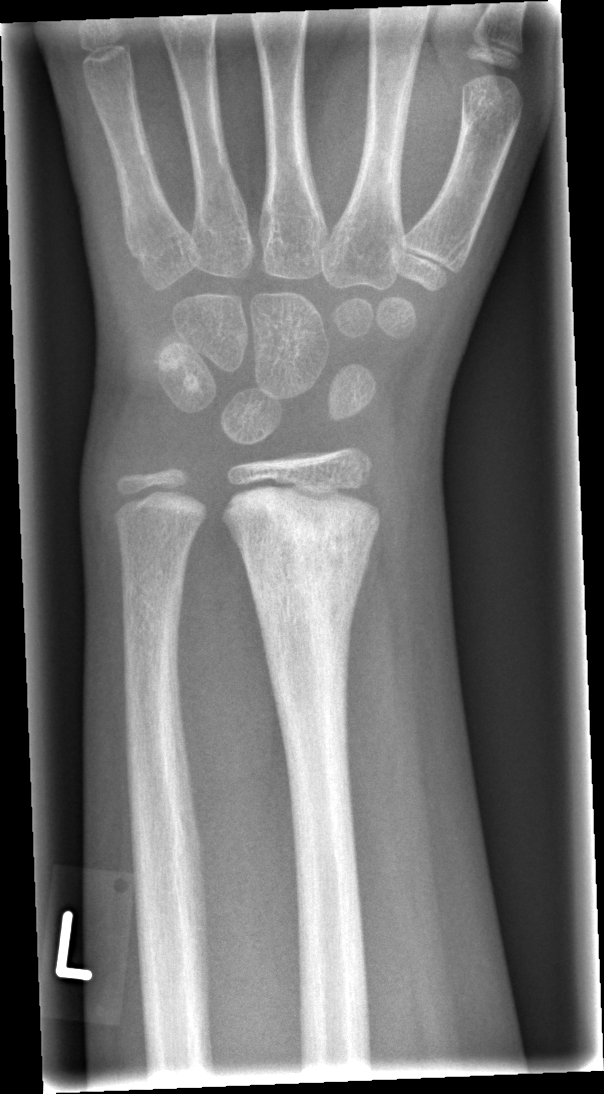 Left pediatric wrist radiograph | posteroanterior projection | subsequent exam | image 87.0 mm wide.
AO code: 23r-M/3.1
Fx: 1 @ [220, 497, 382, 660]
Osteopenia: present